R wrist radiograph | PA projection: 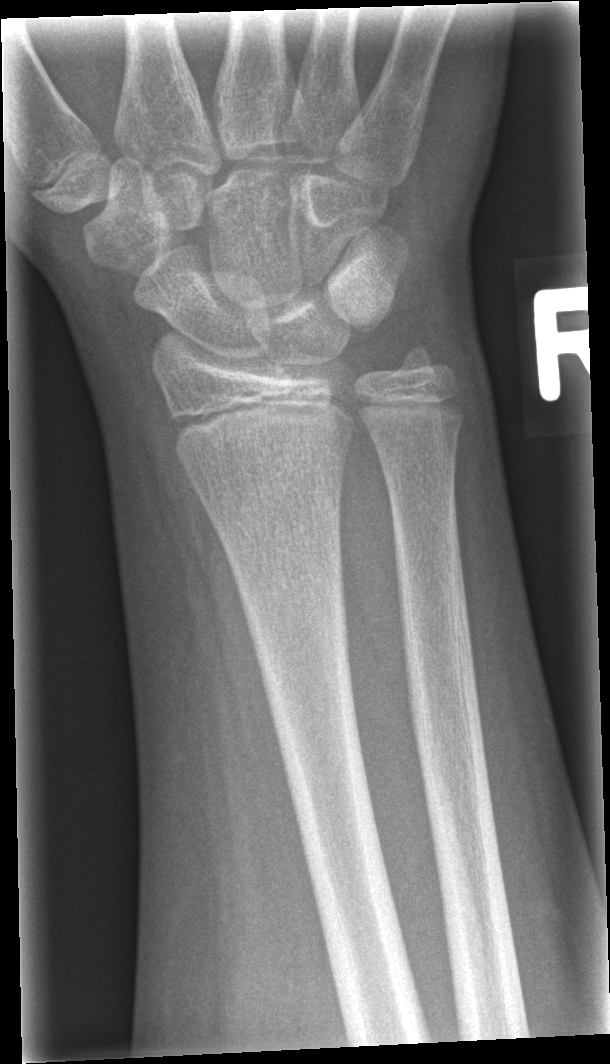 Findings: No fracture annotation.